Left wrist plain film; PA view; female, 13.5 yo
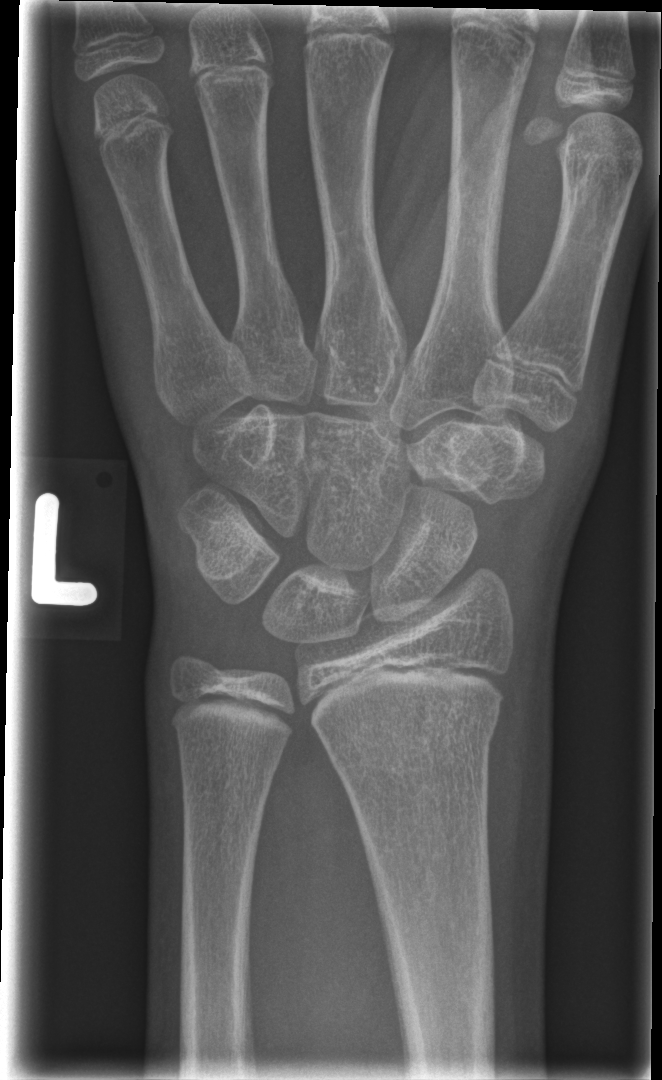 {"fracture": "(left=320, top=703, right=501, bottom=778)"}